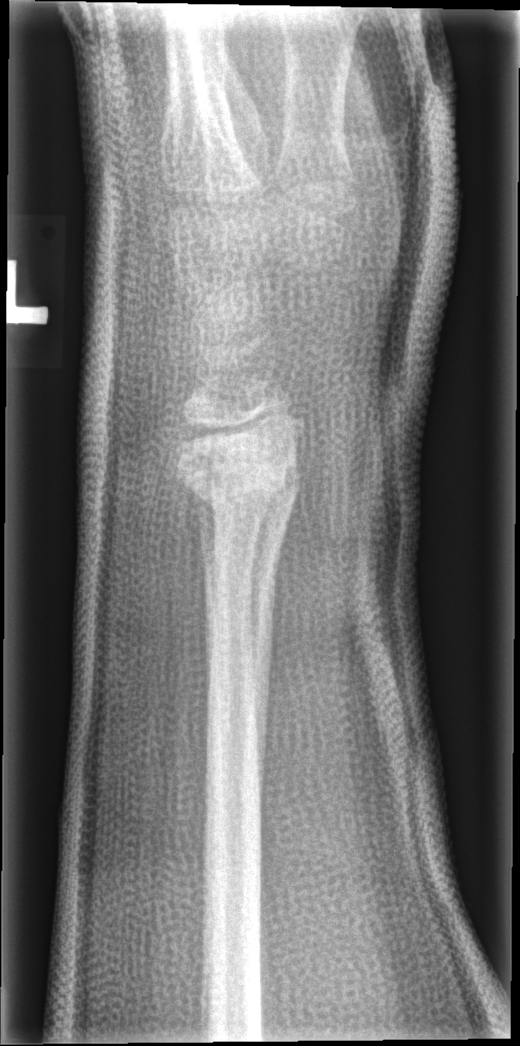 Lateral; Lt pediatric wrist radiograph; detector: Siemens.
(coordinates are [x1, y1, x2, y2] in image pixels)
AO/OTA: 23r-M/3.1; 23u-M/2.1
bone fracture: 1 @ (left=163, top=413, right=307, bottom=531)